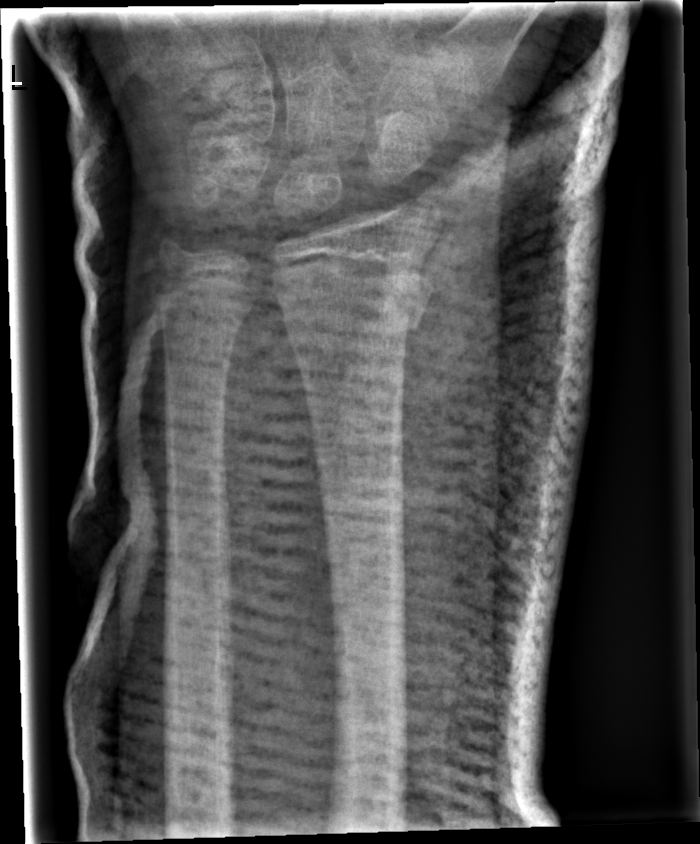 Lt plain radiograph of the wrist; posteroanterior view; follow-up study; cast in situ; 100.8 mm image width
(pixel coordinates, top-left origin, xyxy)
AO/OTA = 23r-E/2.1; 23u-M/2.1
bone fracture = 1 @ [267, 253, 436, 339]